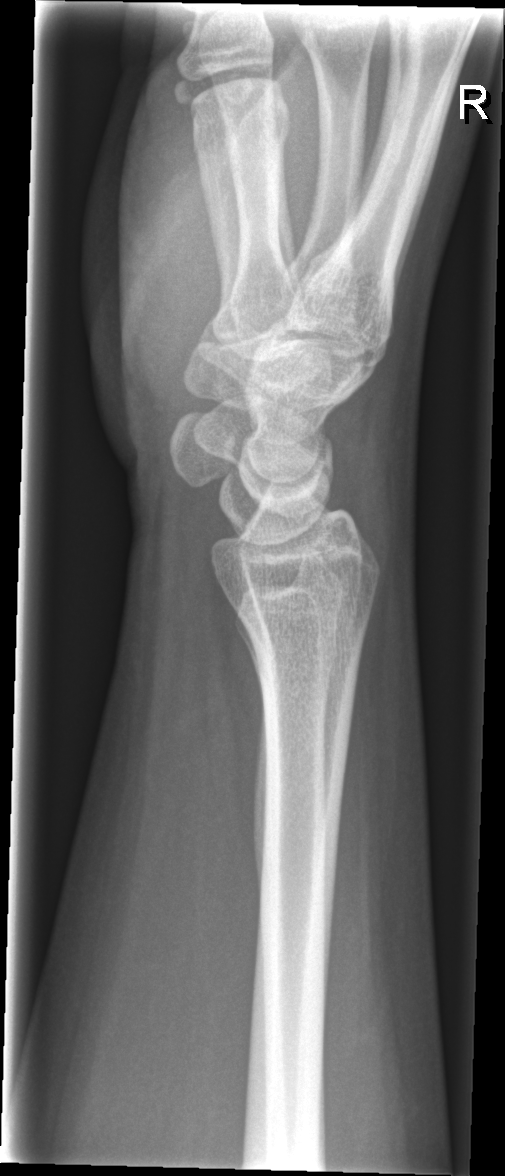
Right wrist radiograph, lateral view
• No fracture annotation.